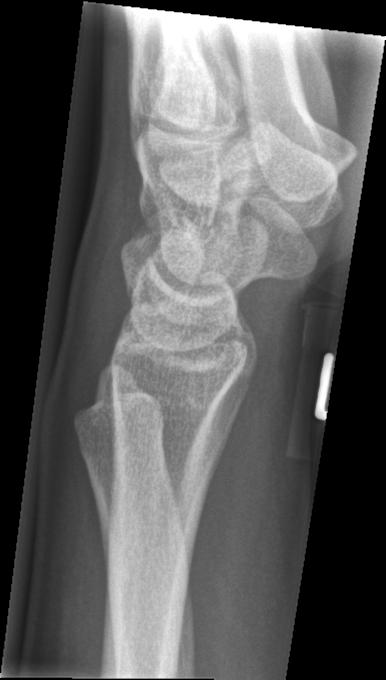 Left wrist pediatric wrist radiograph, lat view, initial study, 386 x 680 px
(bounding boxes in image-pixel xyxy)
Bone anomaly: 1 @ 55 339 198 580
Fracture: none labeled